PA/AP view · right wrist pediatric wrist radiograph · 3.6-year-old male · acquired on Siemens · image size 582x962: 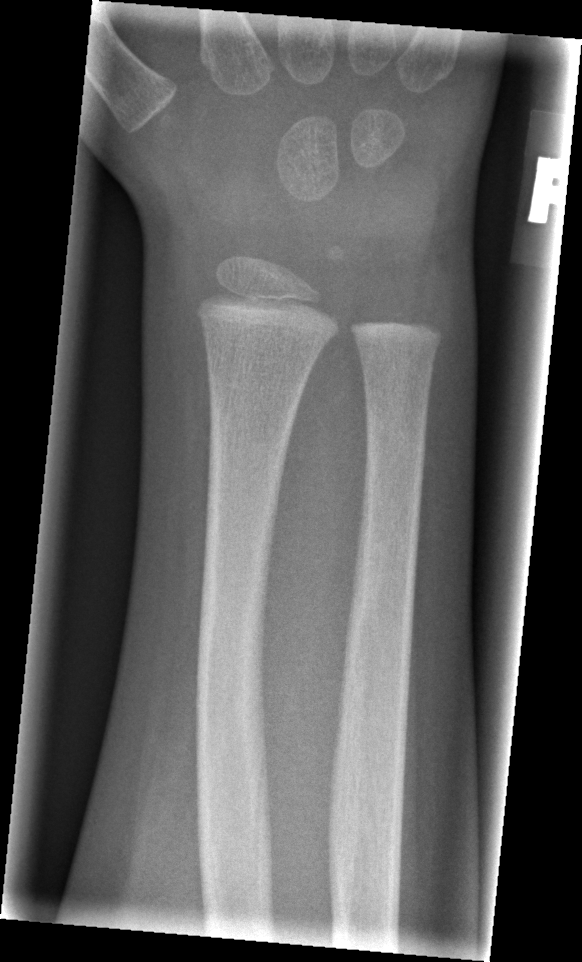
• Fracture: none labeled.